Lateral, right wrist XR, 13.9y M:
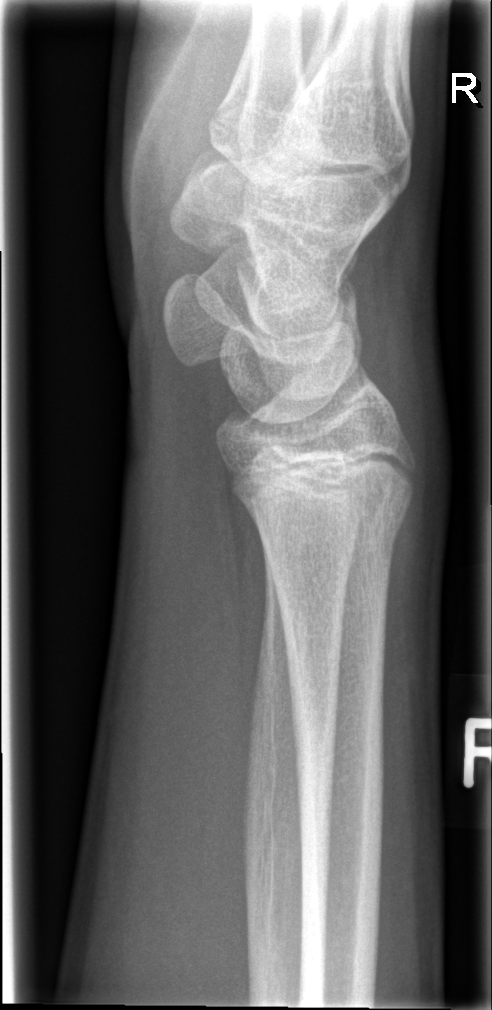

FINDINGS — Fx: 255 492 413 583.